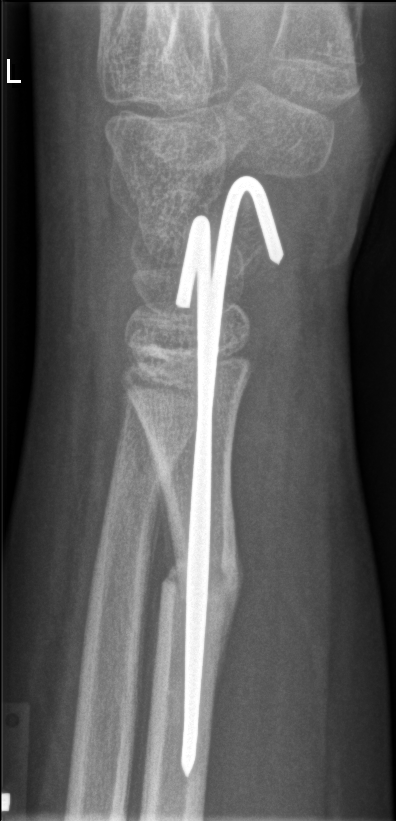

Left wrist plain radiograph of the wrist · lateral projection · boy, 10.5 yo · 396x821.
Findings: One periosteal reaction at (left=216, top=541, right=244, bottom=692). Metallic hardware identified at (left=176, top=174, right=286, bottom=779). Bone fracture: (left=155, top=543, right=245, bottom=629), (left=108, top=434, right=179, bottom=512). Fracture classified AO/OTA 23r-M/3.1; 23u-M/2.1.